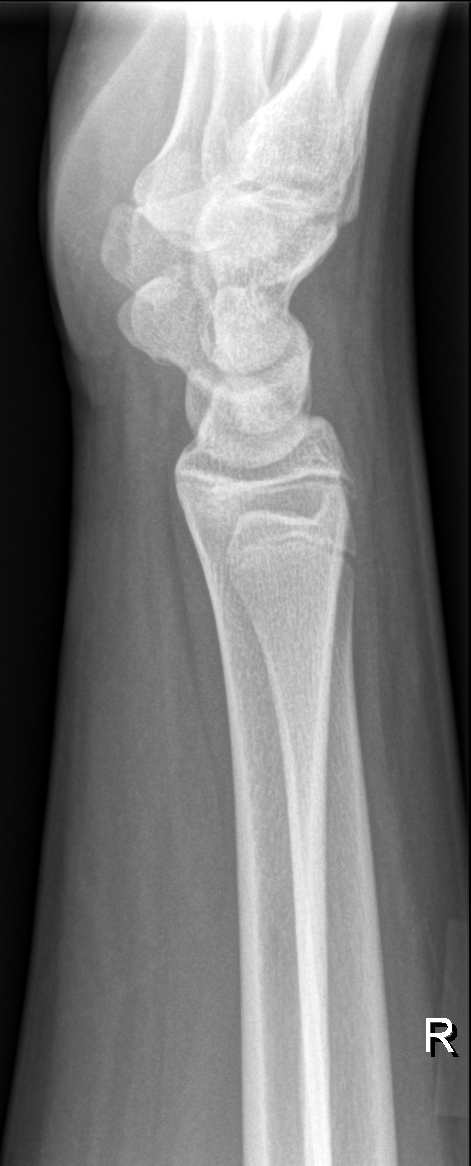

Lateral view; right wrist plain film; 15.7-year-old boy —
Findings: No Fx annotated.